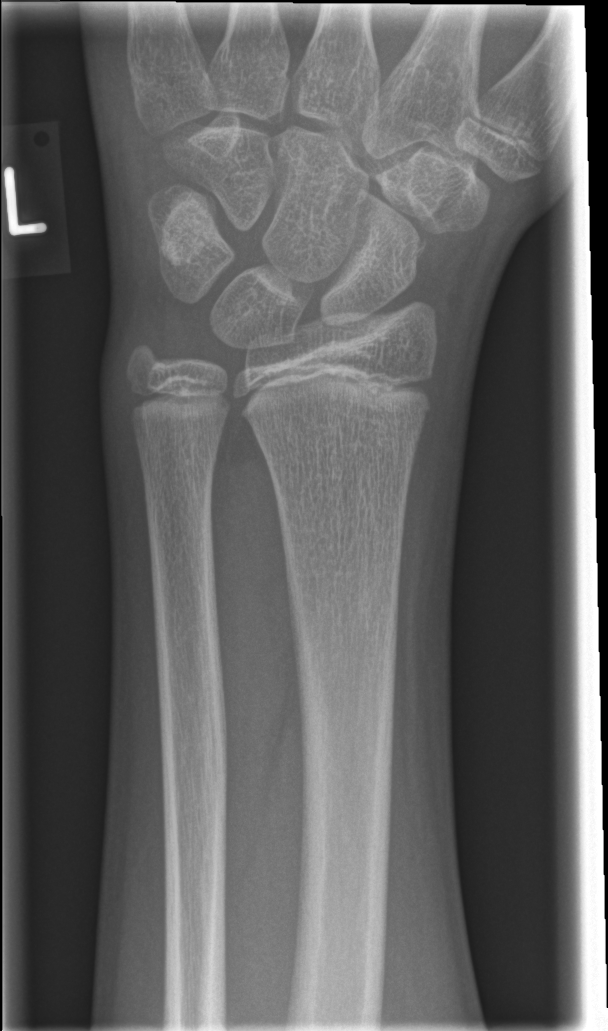 L plain radiograph of the wrist · PA/AP view · age 15 y, male · index exam · findings marked uncertain by the reading radiologist · 608x1031
Bounding boxes in image-pixel xyxy.
Bone anomaly: bbox(400, 214, 432, 281).
No fracture annotation.